Left plain radiograph of the wrist, lateral projection, detector: Siemens.

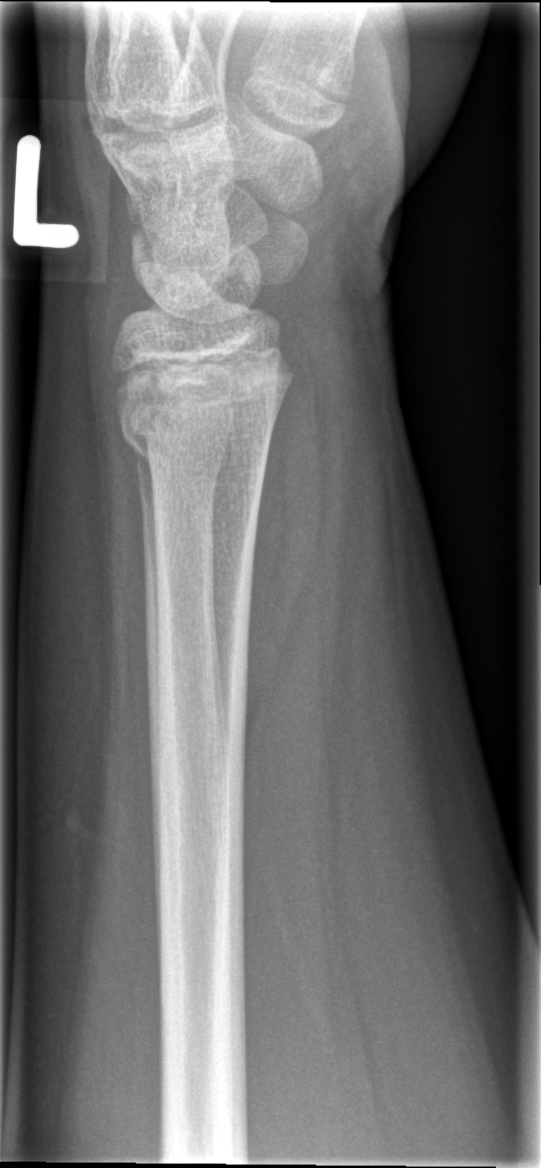

Findings: One Fx at (left=113, top=380, right=291, bottom=479). Pronator sign identified at (left=240, top=326, right=329, bottom=750).